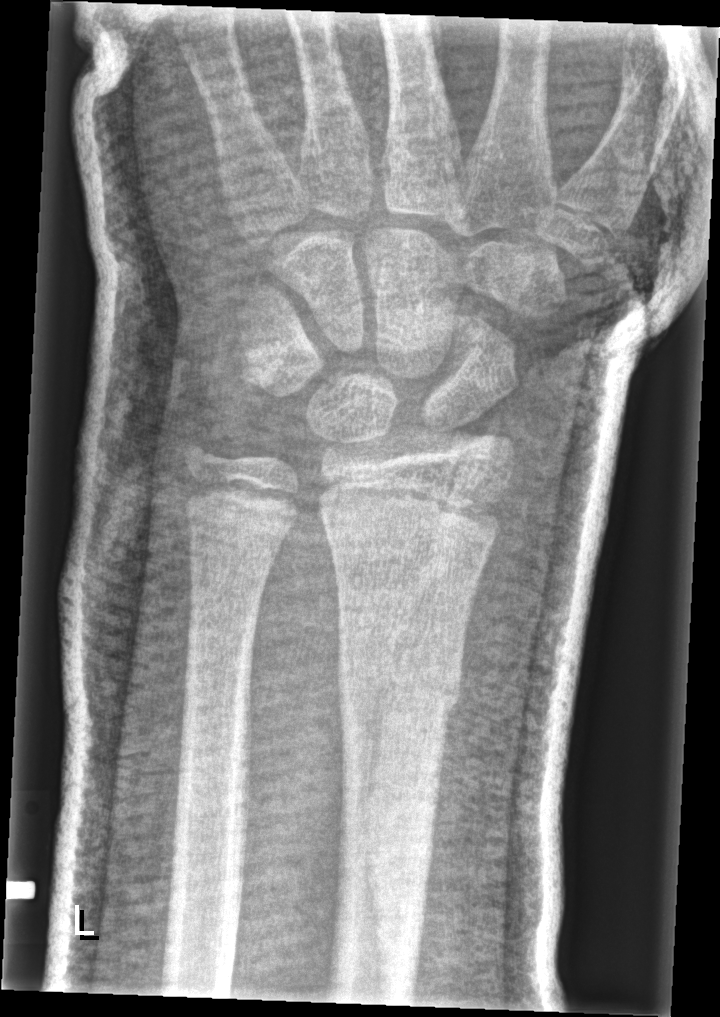

PA/AP, left wrist X-ray, in cast, image size 720x1017.
Fx = 336,656,465,723